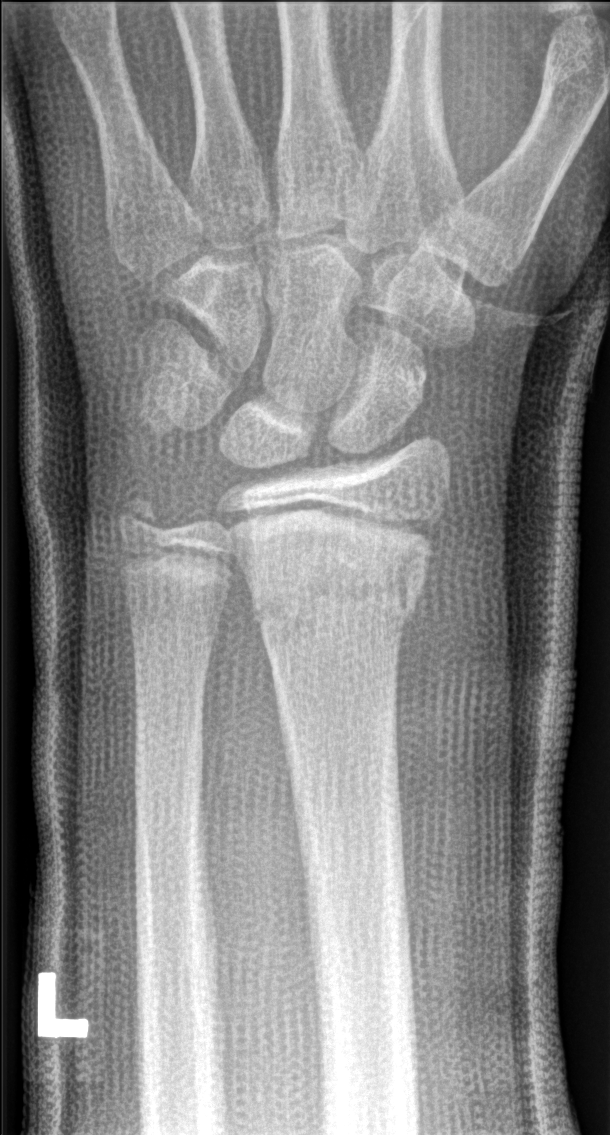

Left wrist XR · posteroanterior projection · male, 14 yo · 610 by 1135 pixels:
{
  "_coords": "boxes as x1,y1,x2,y2 (top-left / bottom-right, pixel units)",
  "fracture": "2 @ <238,510>-<439,635>; <111,486>-<170,552>",
  "ao": "23r-M/3.1; 23u-E/7"
}